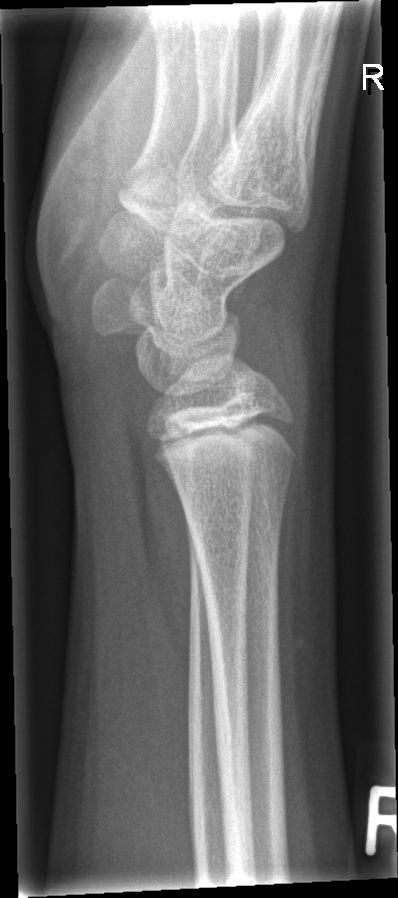
Lateral projection; Rt wrist plain film; 12y F; acquired on Siemens —
fracture = none labeled